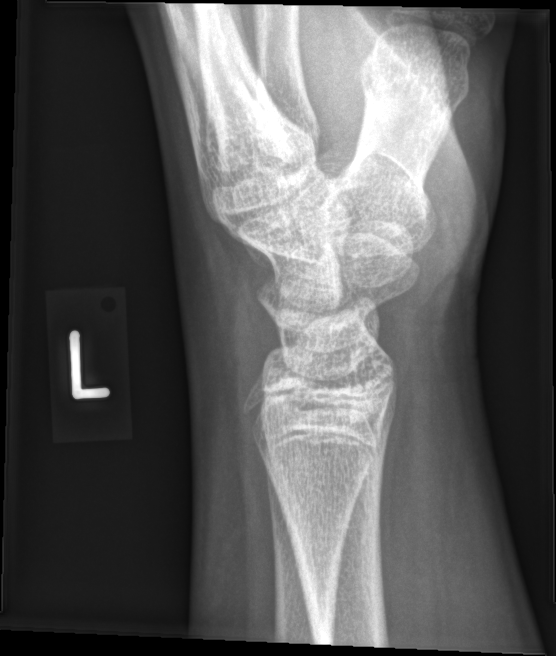
Lat projection; left plain radiograph of the wrist; image size 556x656 —
Fx: none.